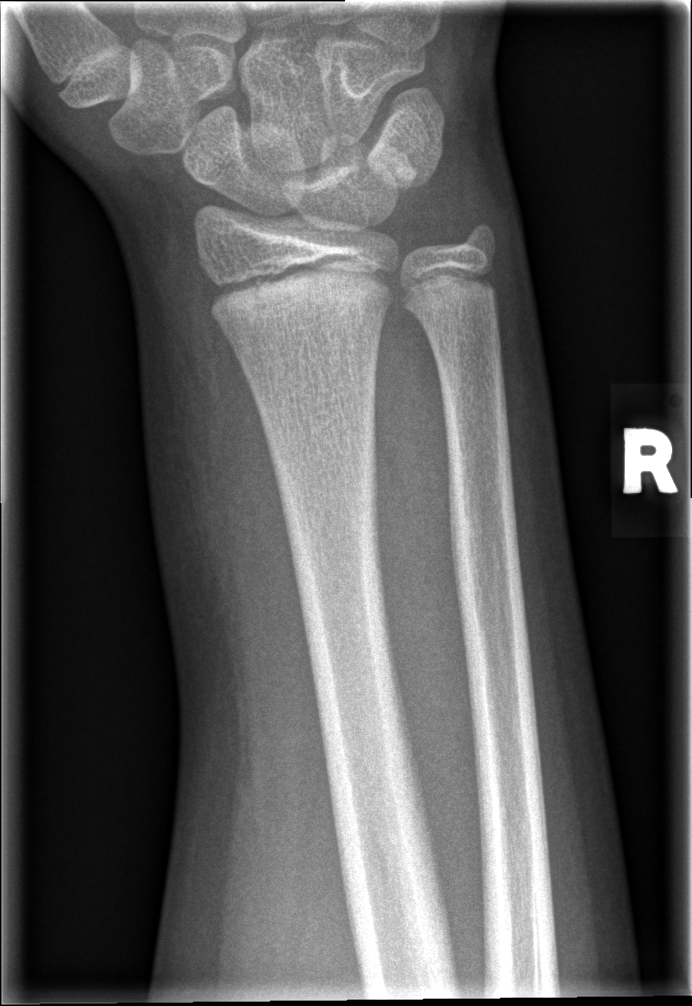 Posteroanterior | Rt plain radiograph of the wrist | 99.6 mm image width.
Findings: Fx: none.